Lt wrist X-ray; PA/AP view; boy, 14.7 yo; subsequent exam; acquired on Siemens; image width 74.0 mm 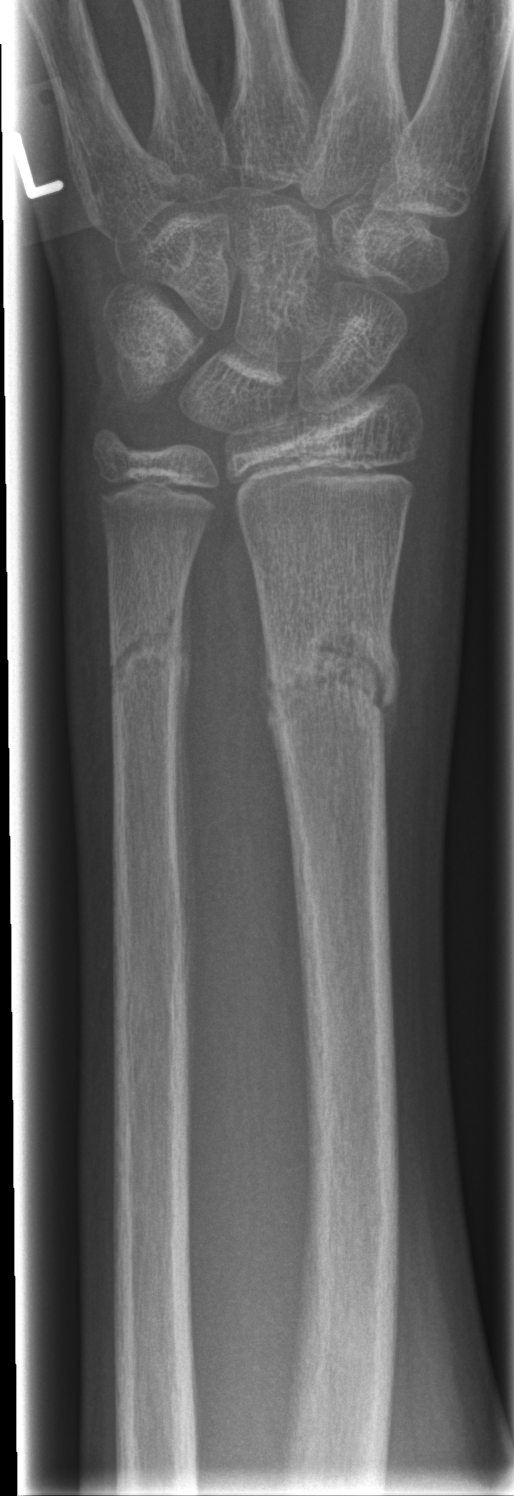 Pixel coordinates, top-left origin, xyxy. Fracture classified AO/OTA 23-M/3.1. Bone fracture identified at bbox(260, 621, 406, 749), bbox(106, 599, 191, 692).